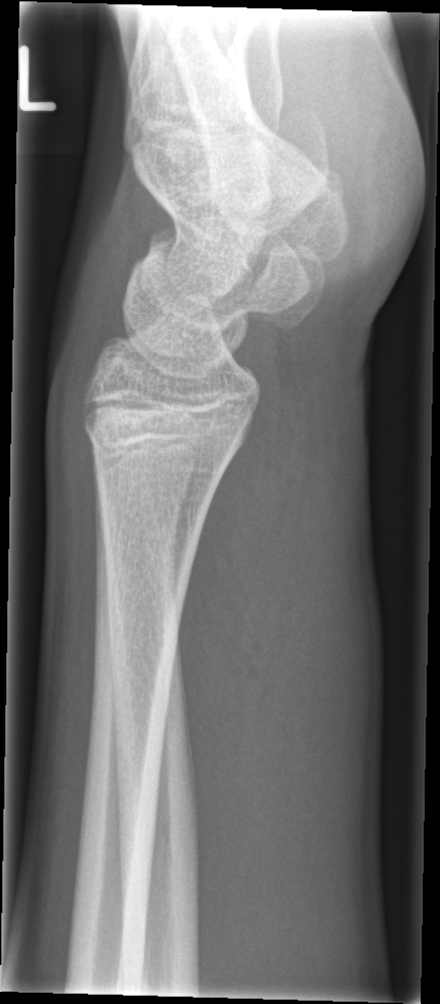 Left pediatric wrist radiograph; lateral view; acquired on Siemens; 440x1004
FINDINGS: Pronator sign — (174, 389, 283, 847). One soft tissue abnormality at (47, 325, 99, 557). Bone fracture: (80, 408, 242, 478).